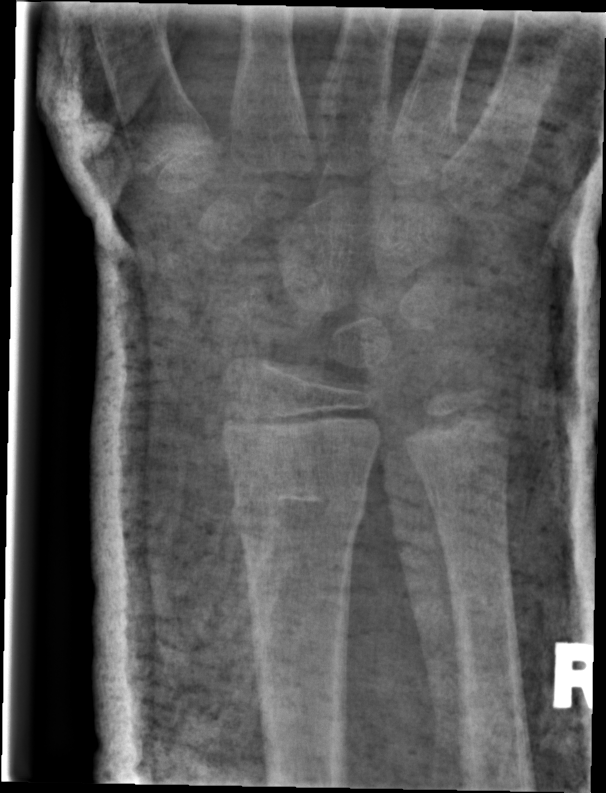

Frontal projection; R wrist X-ray; 8y M; cast present.
{"_coords": "bounding boxes in image-pixel xyxy", "fracture": "1 @ 228,485,368,541"}